Right plain radiograph of the wrist · PA view · imaged through cast · image size 542x673 —
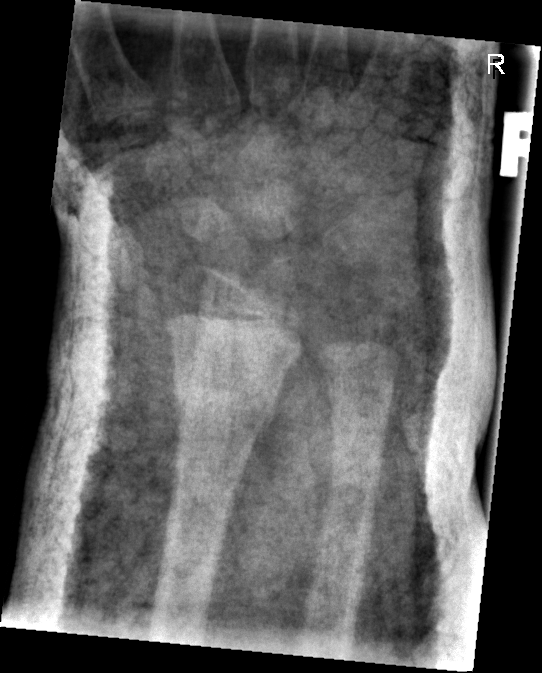
Coordinates are [x1, y1, x2, y2] in image pixels.
Fx — 170,367,281,436.